Lat view · Lt plain radiograph of the wrist · 506x1102:

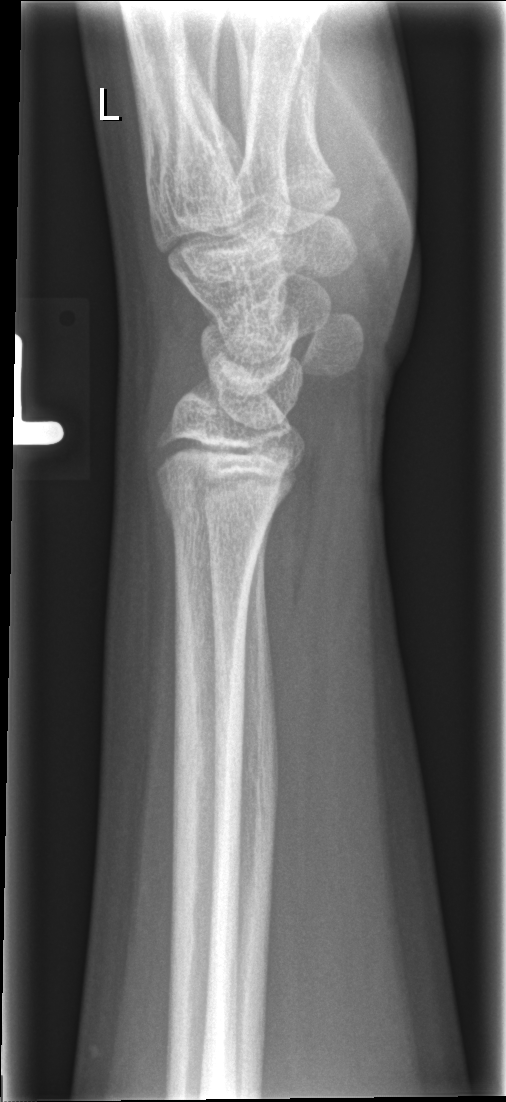

# boxes as x1,y1,x2,y2 (top-left / bottom-right, pixel units)
fracture: 1 @ [156, 482, 275, 549]